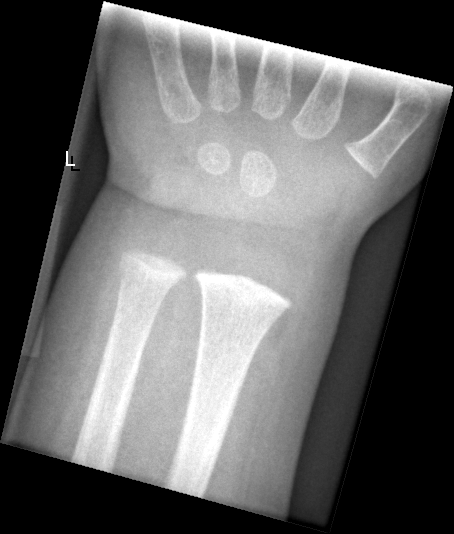 AP; L plain radiograph of the wrist; presentation radiograph; Siemens; image width 65.4 mm:
FINDINGS: No fracture bounding box.